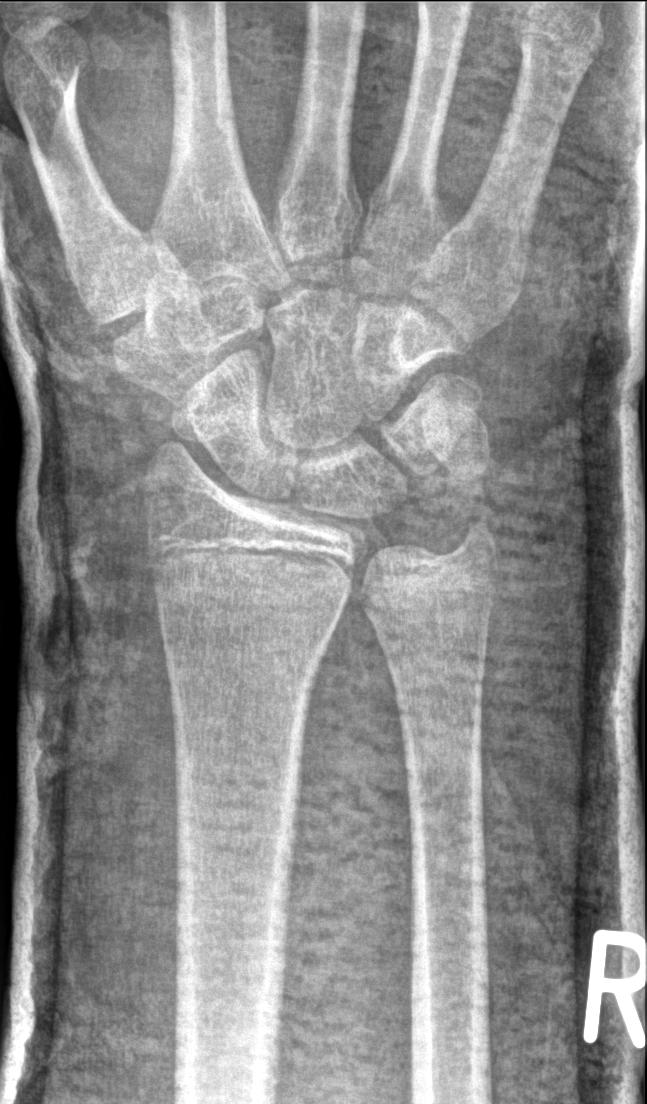
AP | right wrist X-ray | age 16.1 y, boy | follow-up study | in cast:
Boxes as x1,y1,x2,y2 (top-left / bottom-right, pixel units). Fracture classified AO/OTA 23r-E/2.1; 23u-E/7. Fracture identified at bbox(443, 510, 504, 573).